L pediatric wrist radiograph · lat view · pediatric patient (male, age 10.4) · follow-up · acquired on Siemens.
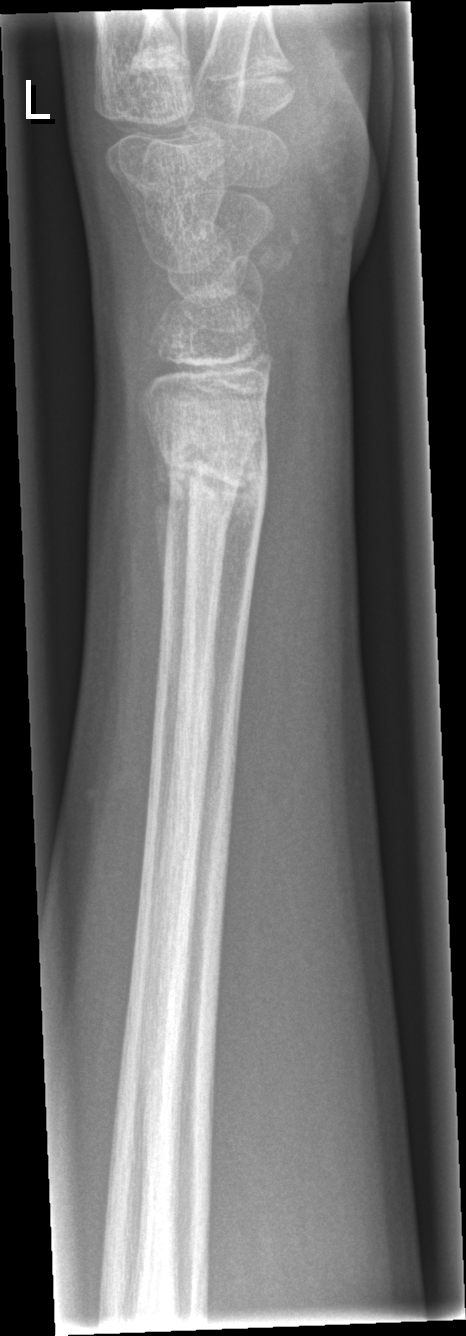

(pixel coordinates, top-left origin, xyxy)
fracture: 153 438 271 510
periosteal reaction: 149 430 176 616
osteopenia: present